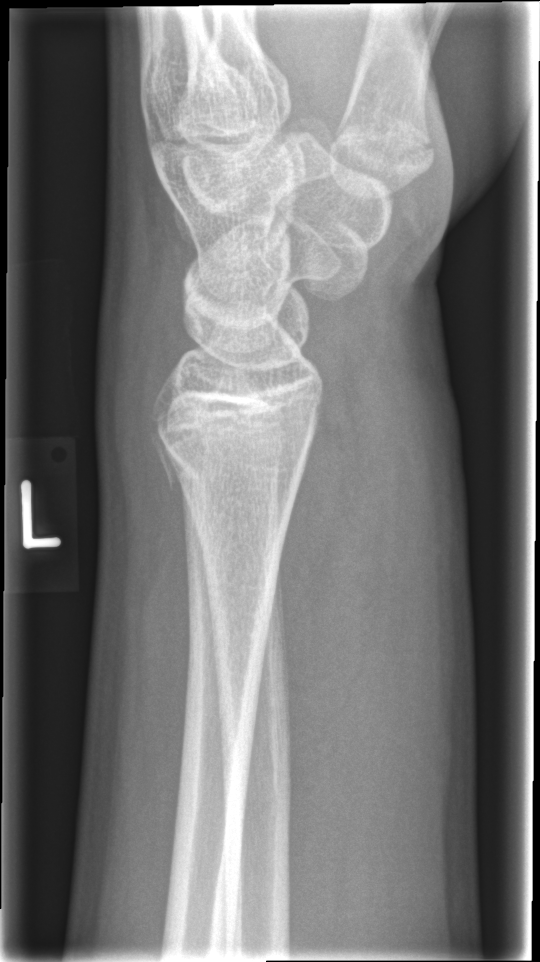
Lat, left plain radiograph of the wrist.
(bounding boxes in image-pixel xyxy)
Fx: 1 @ <147,393>-<323,493>
pronator sign: 1 @ <276,367>-<388,806>